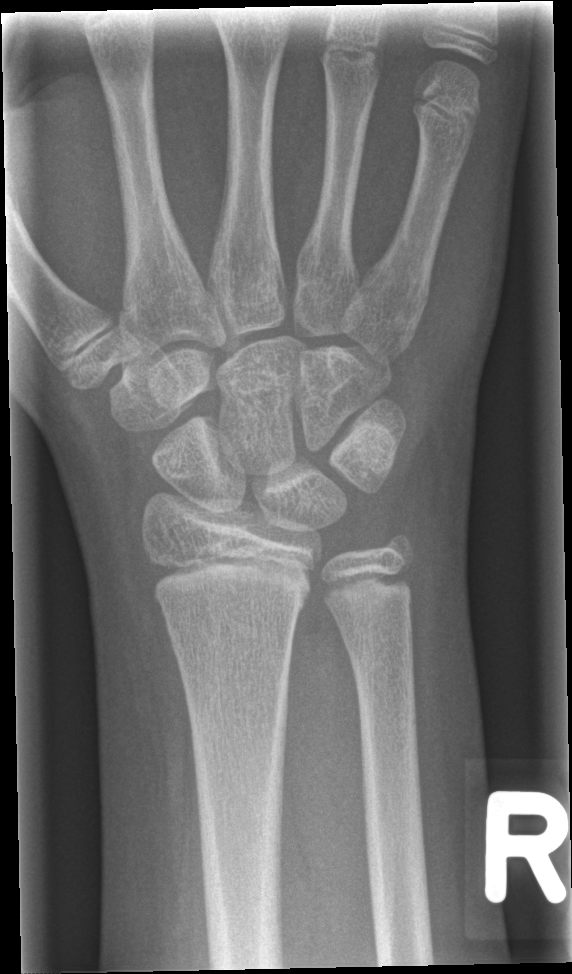
AP projection, right wrist radiograph, Siemens
Fx: none.